AP · Lt wrist X-ray · girl, 13.6 yo:
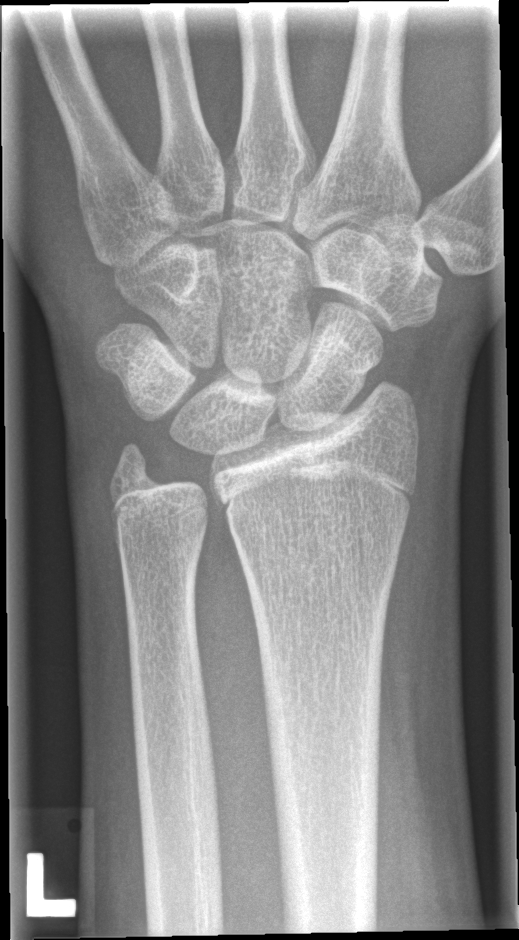 * Fracture: none labeled.